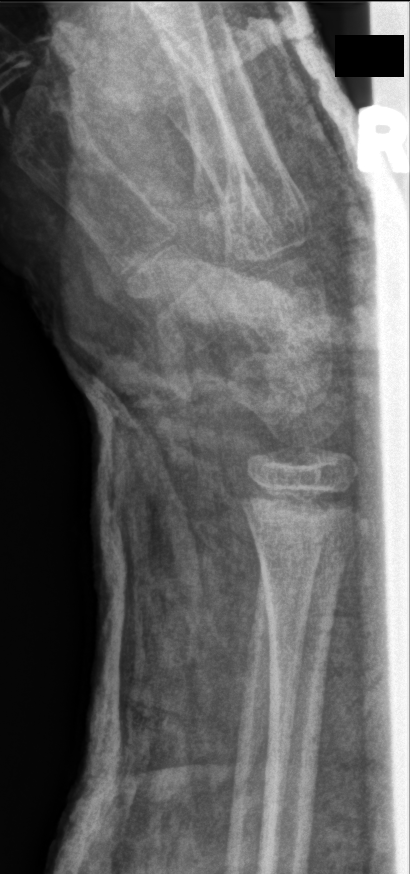

Right wrist plain film; lat view; pediatric patient (boy, age 10.1); imaged through cast; 410 x 874 px.
  ao: 23r-M/3.1
  fracture: present but not clearly seen in this view